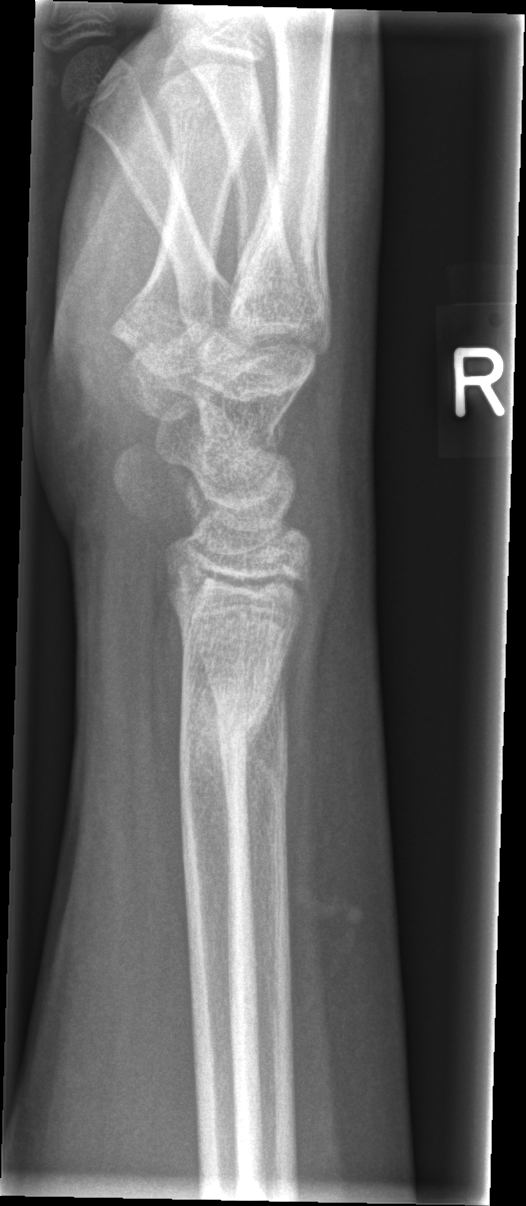

Right plain radiograph of the wrist | lateral | acquired on Siemens | 526 by 1206 pixels
AO/OTA = 23-M/3.1
Fracture = (174, 671, 292, 809)